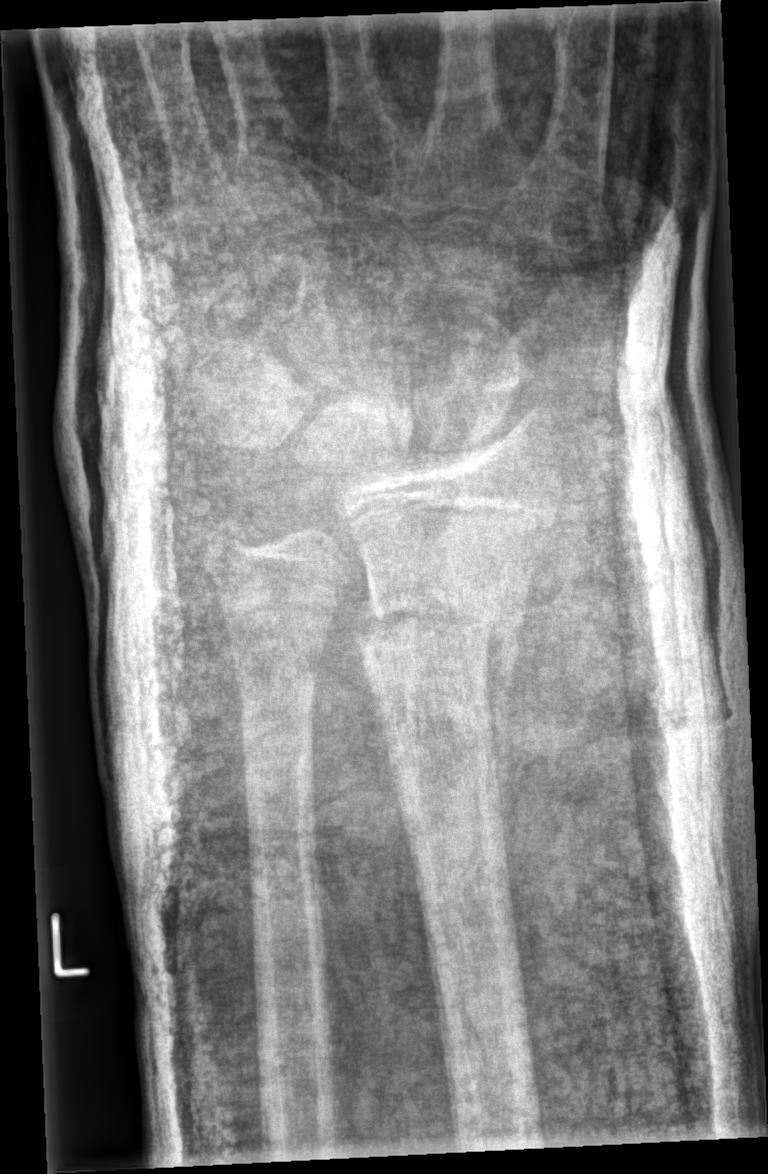 Frontal · L wrist X-ray · 13.7-year-old male · cast in situ · Siemens:
Findings: (bounding boxes in image-pixel xyxy) Periosteal new bone — [488, 571, 527, 806]. One Fx at [347, 583, 530, 653].